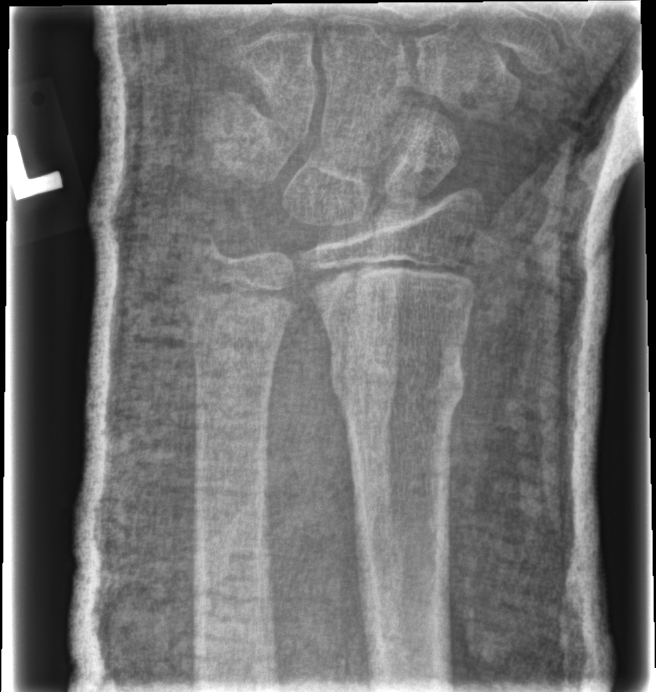 PA/AP view | left wrist XR.
Fracture — [327, 340, 466, 420].